Right wrist radiograph | lat | initial study
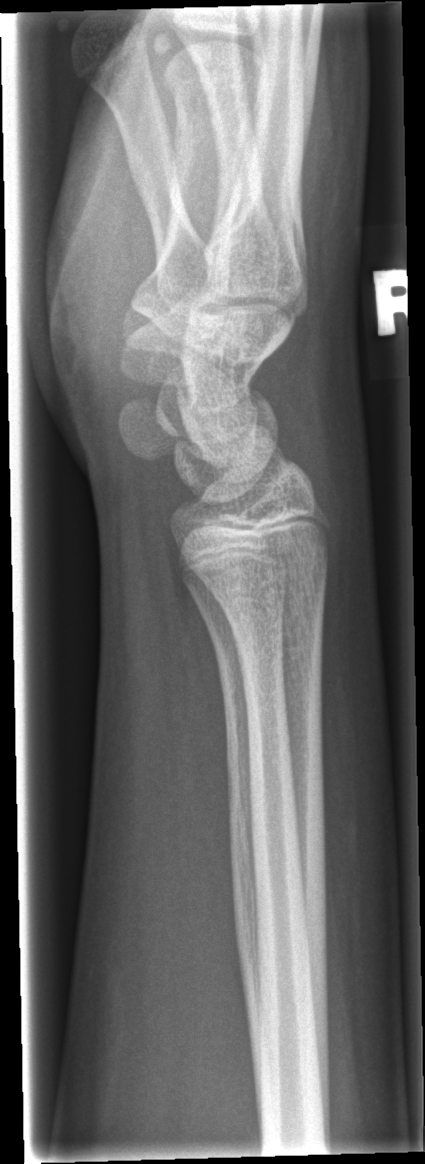
FINDINGS: Fracture: none labeled.